AP projection; L wrist plain film; boy, 15 yo; 102.2 mm image width:
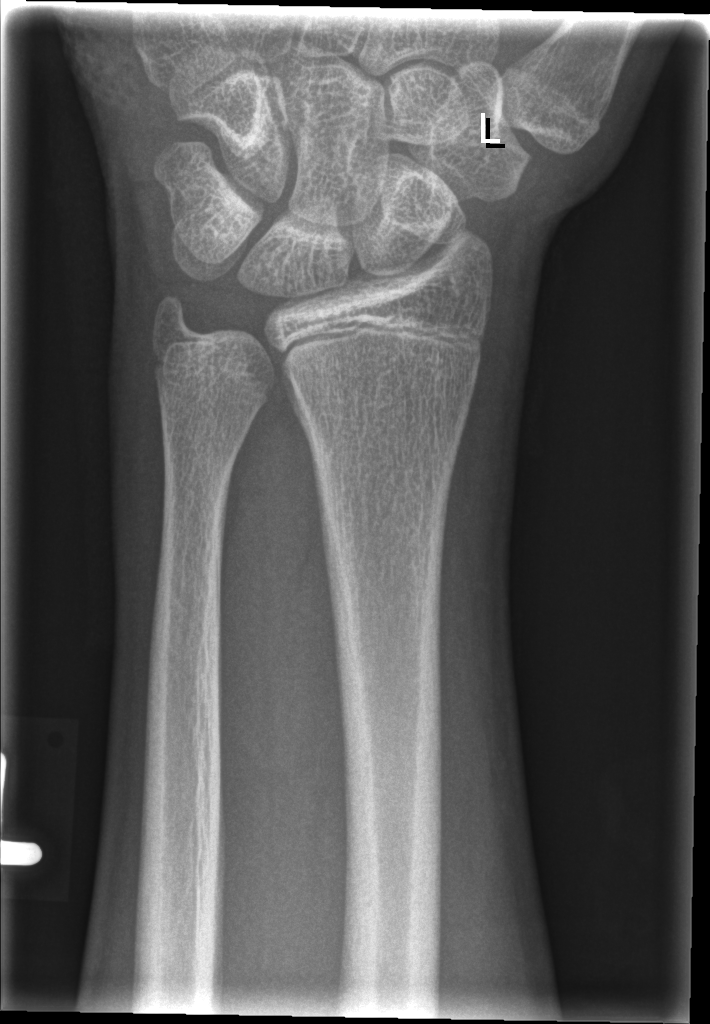 Q: Is there a fracture?
A: No fracture annotation